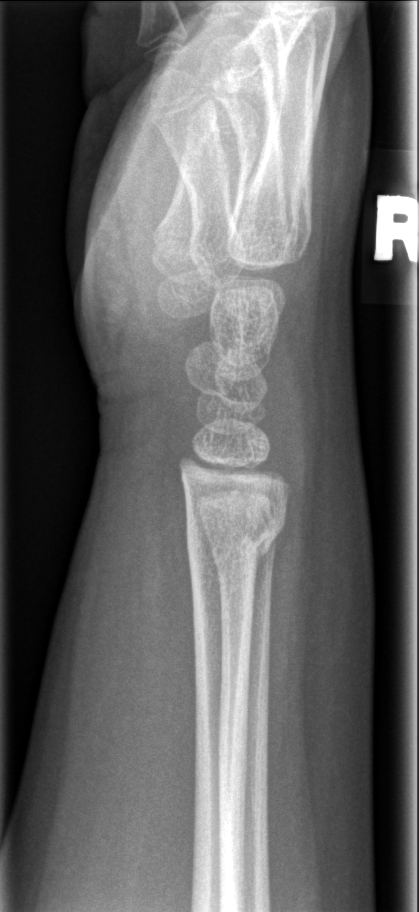
Lateral | right wrist plain film | 6.3y F | index exam —
Bounding boxes in image-pixel xyxy.
One Fx at 184,506,289,574.